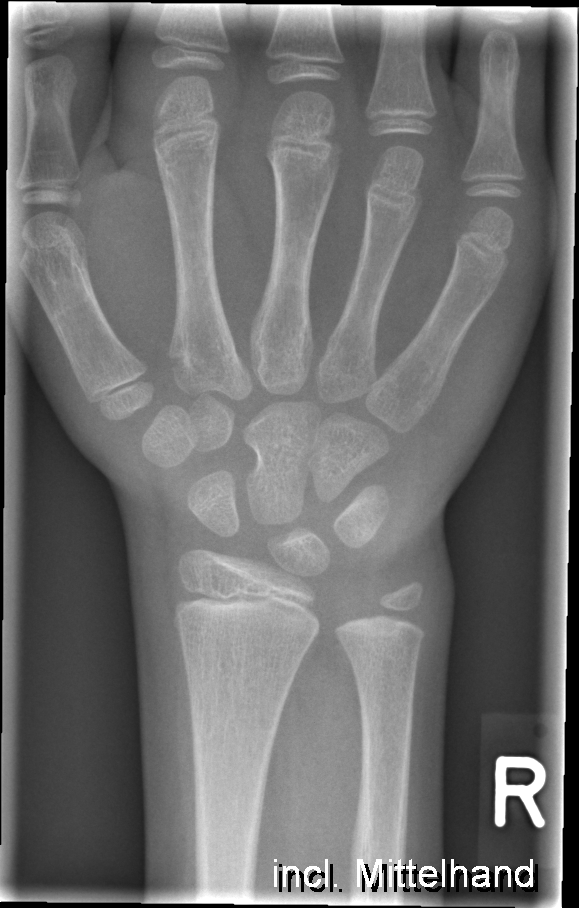

Rt wrist XR; frontal view; initial study; image size 579x908.
fracture: none labeled